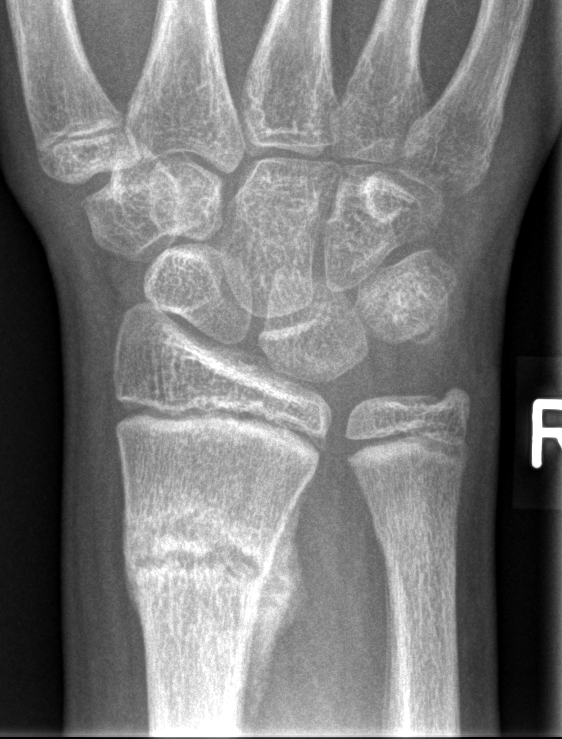
AP projection · Rt wrist XR · 12.1-year-old male · subsequent exam
bone fracture = bbox(120, 491, 297, 685), bbox(370, 499, 464, 571)
AO code = 23r-M/3.1; 23u-M/2.1